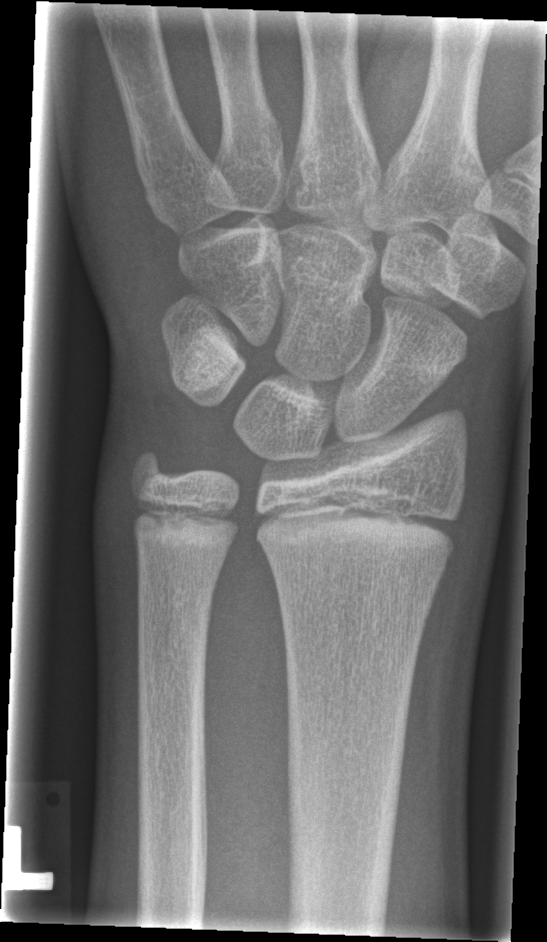

Left wrist X-ray, PA/AP projection, pediatric patient (boy, age 13.5), findings marked uncertain by the reading radiologist
No fracture bounding box.